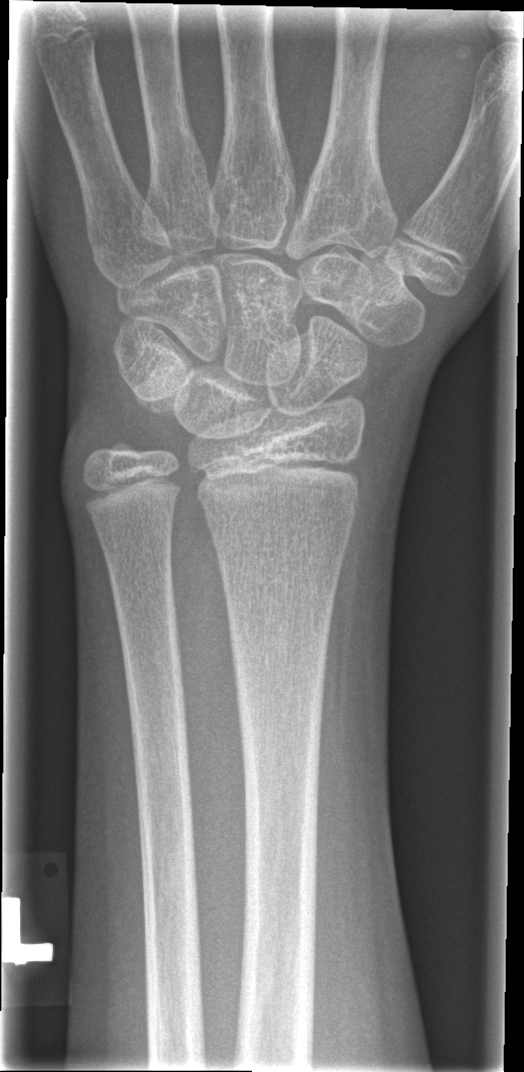
AP projection | left plain radiograph of the wrist | 11.9y F.
fracture: none labeled